Left wrist radiograph · posteroanterior · Siemens: 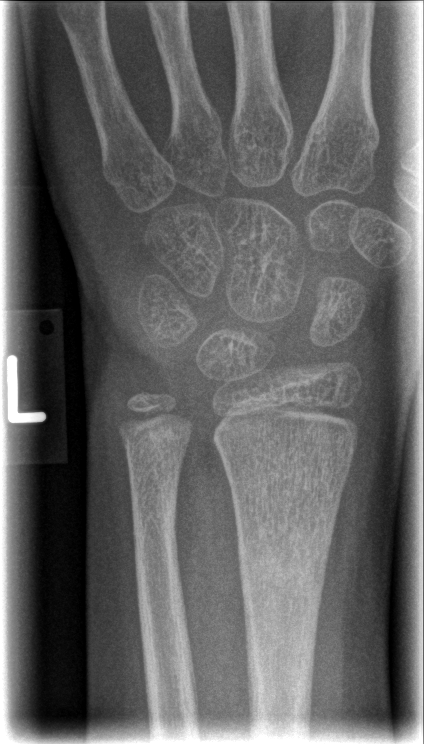
Fx: (left=234, top=523, right=328, bottom=603).
AO/OTA classification: 23r-M/2.1.